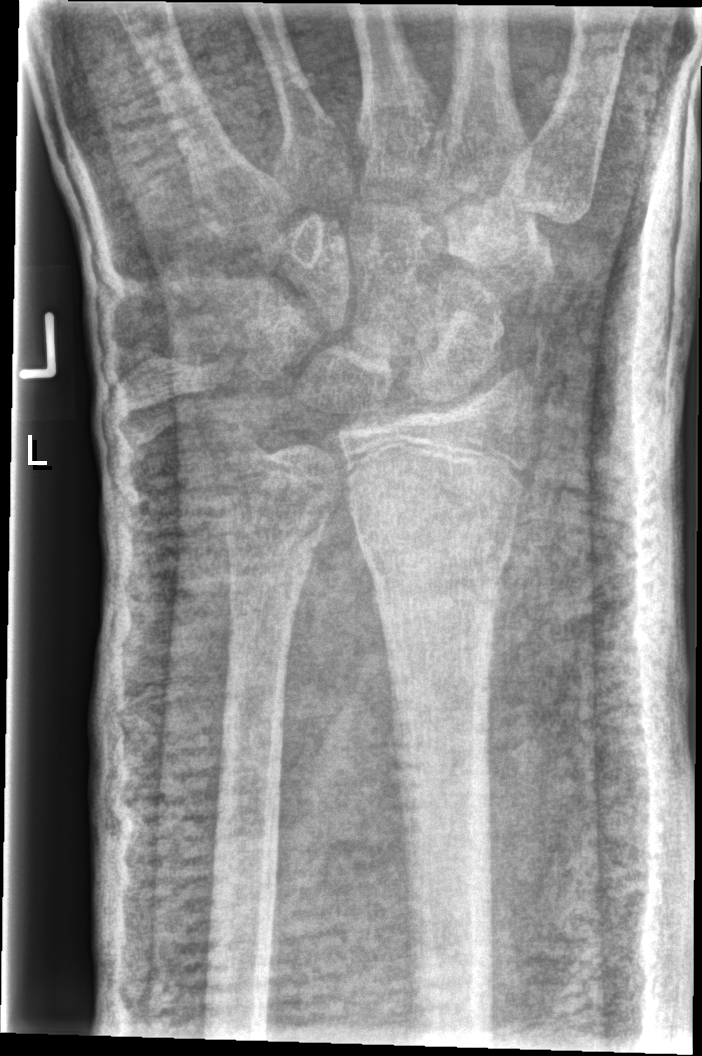
PA/AP projection; Lt wrist radiograph; imaged through cast.
• Bounding boxes in image-pixel xyxy.
• Fx identified at [x1=357, y1=520, x2=516, y2=611].